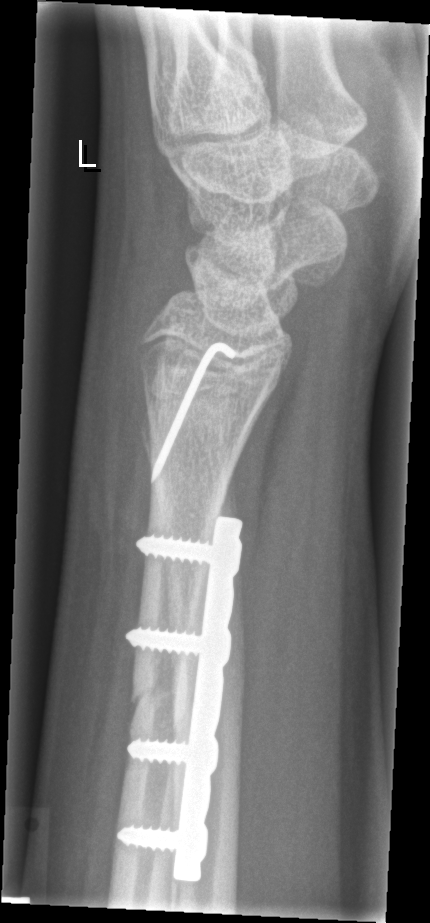

Lateral · left wrist plain radiograph of the wrist · age 13.8 y, female:
Bounding boxes in image-pixel xyxy. One Fx at (left=127, top=665, right=183, bottom=737). Two metallic hardware at (left=115, top=510, right=246, bottom=885) (left=148, top=340, right=237, bottom=486).